PA/AP · left wrist X-ray · 16.5y M · 845x1168:
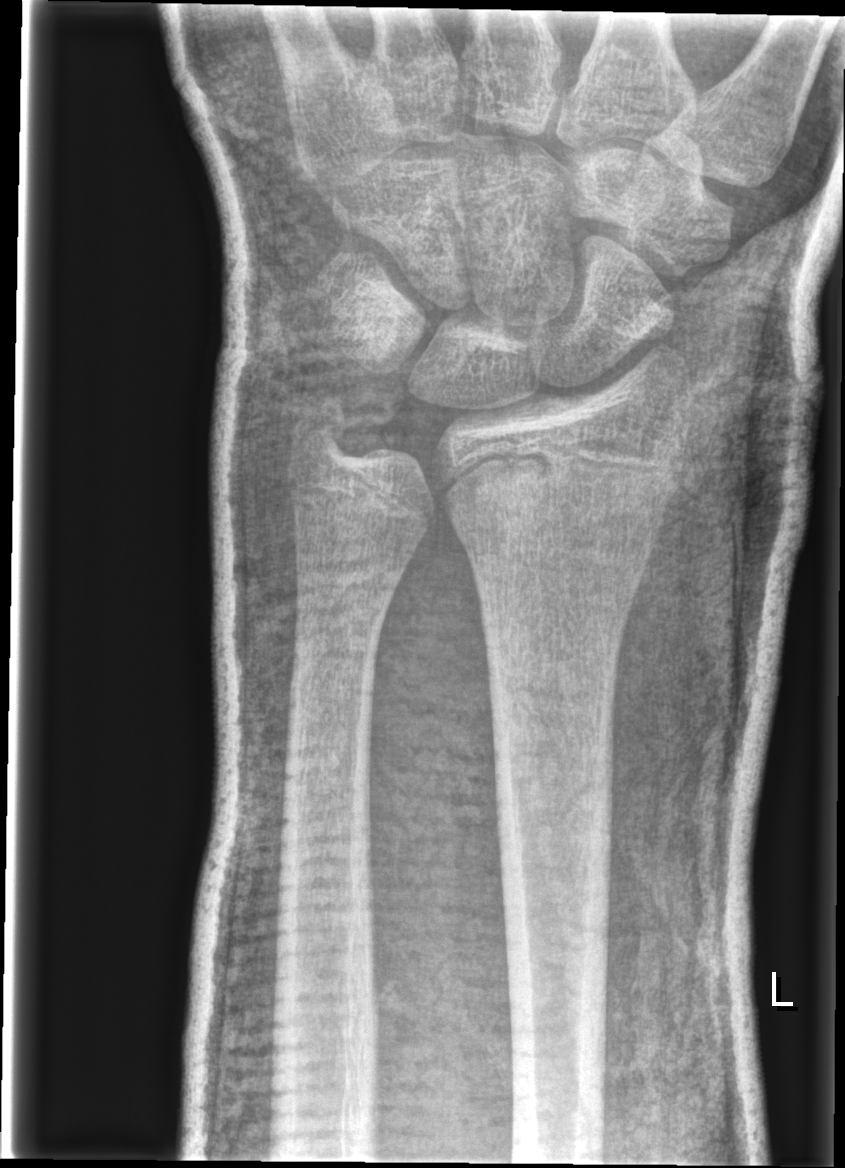

FINDINGS — (bounding boxes in image-pixel xyxy) Bone fractures — <443,446>-<690,558>; <282,395>-<358,463>.